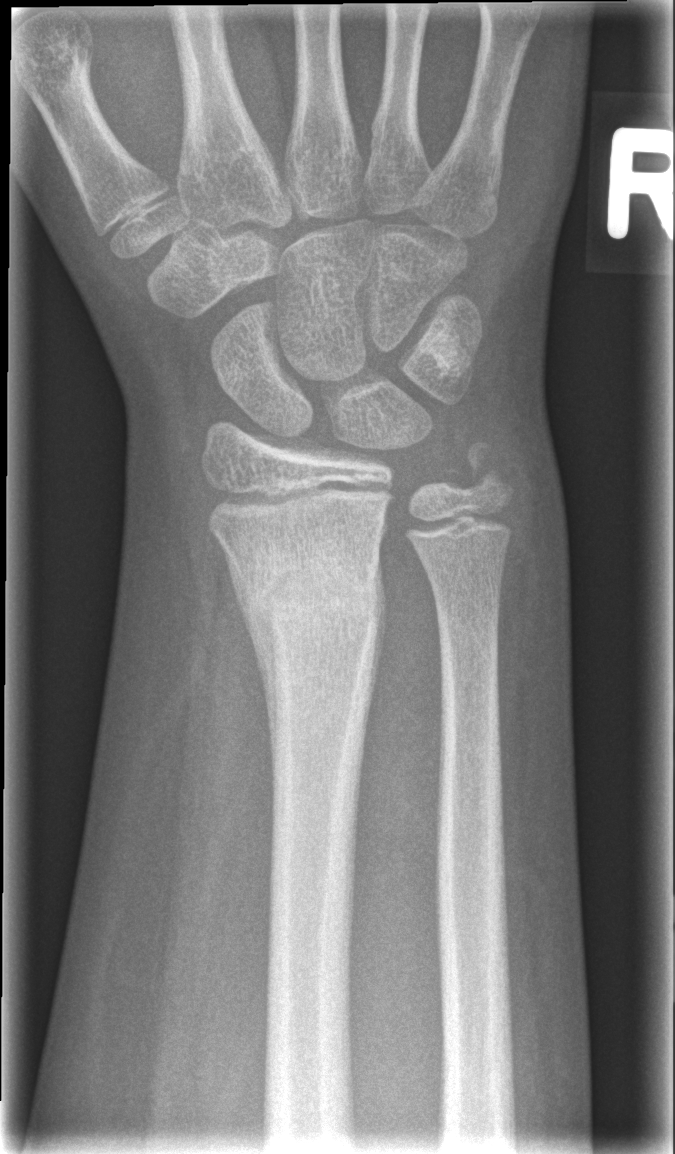

Frontal view | Rt wrist XR | pediatric patient (male, age 10.7).
• Fractures — (left=234, top=555, right=388, bottom=690), (left=454, top=437, right=523, bottom=510).
• AO/OTA classification: 23r-M/3.1; 23u-E/7.
• Periosteal thickening — (left=214, top=531, right=279, bottom=780); (left=364, top=545, right=389, bottom=751).